PA/AP projection, Rt wrist radiograph, 506x832 — 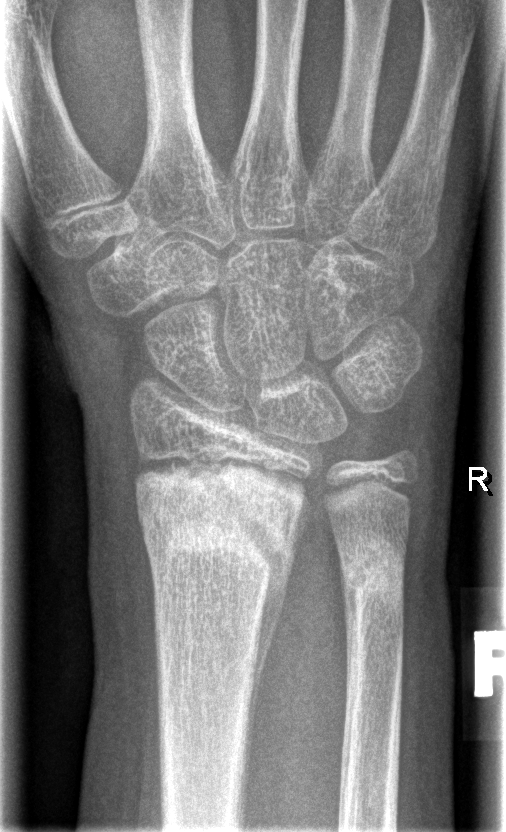

Q: Is there osteopenia?
A: Decreased bone density (osteopenia)
Q: Is there a fracture?
A: Two Fx at 144,479,308,576 | 337,533,408,607
Q: Locate any periosteal reaction.
A: Periosteal thickening: 243,526,300,792